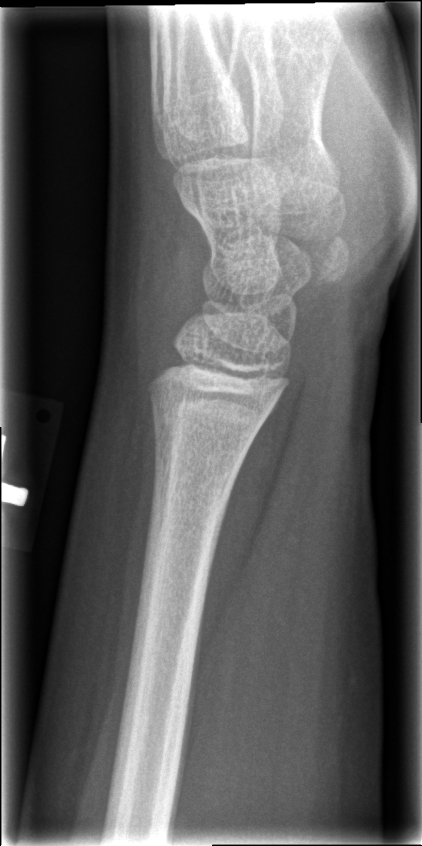

Lat projection; left wrist pediatric wrist radiograph —
Bone fracture: none labeled